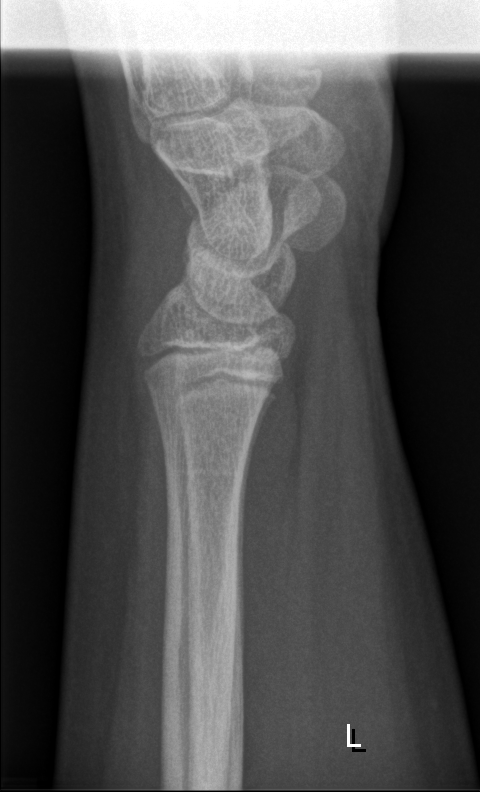 Lateral projection, left wrist pediatric wrist radiograph, age 11.5 y, girl, index exam:
Fracture: none labeled.